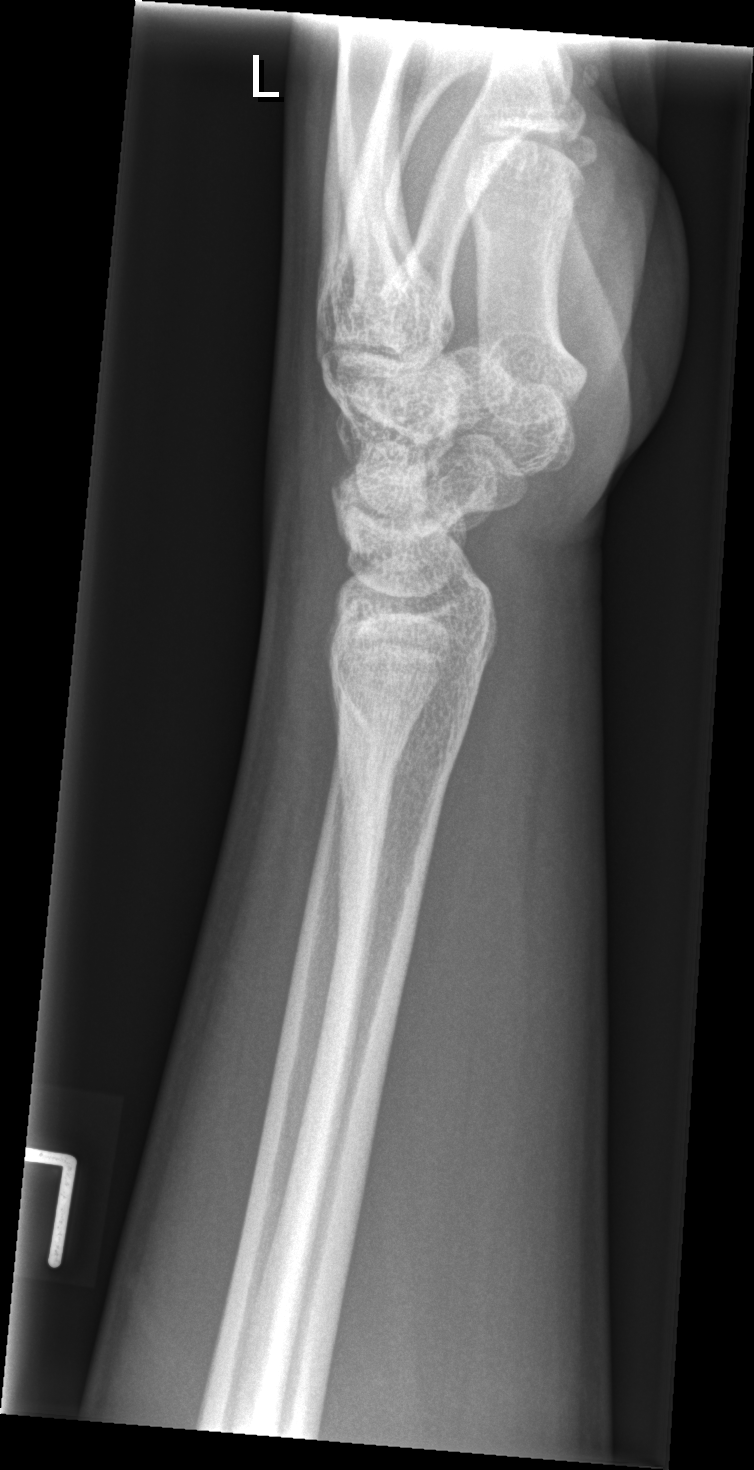
L wrist X-ray, lateral view, boy, 14.3 yo, subsequent exam.
One periosteal reaction at (left=333, top=666, right=379, bottom=954). Fracture classified AO/OTA 23r-M/3.1; 23u-E/7. Bone fracture — (left=327, top=665, right=481, bottom=932).